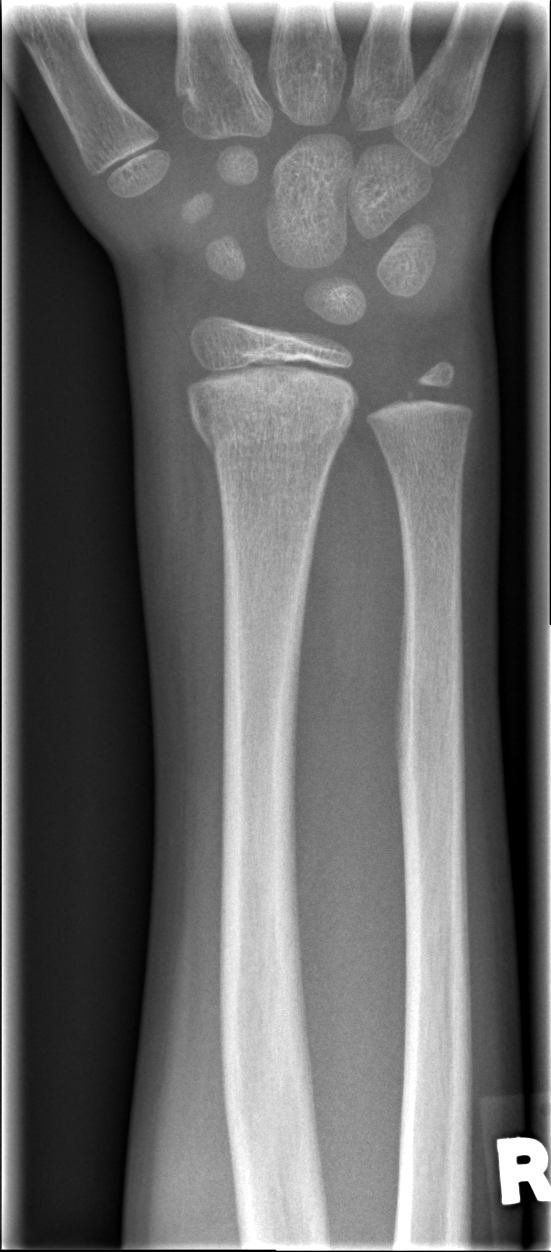 Posteroanterior view, right pediatric wrist radiograph, Siemens:
Bounding boxes in image-pixel xyxy. One bone fracture at 183,368,365,473.